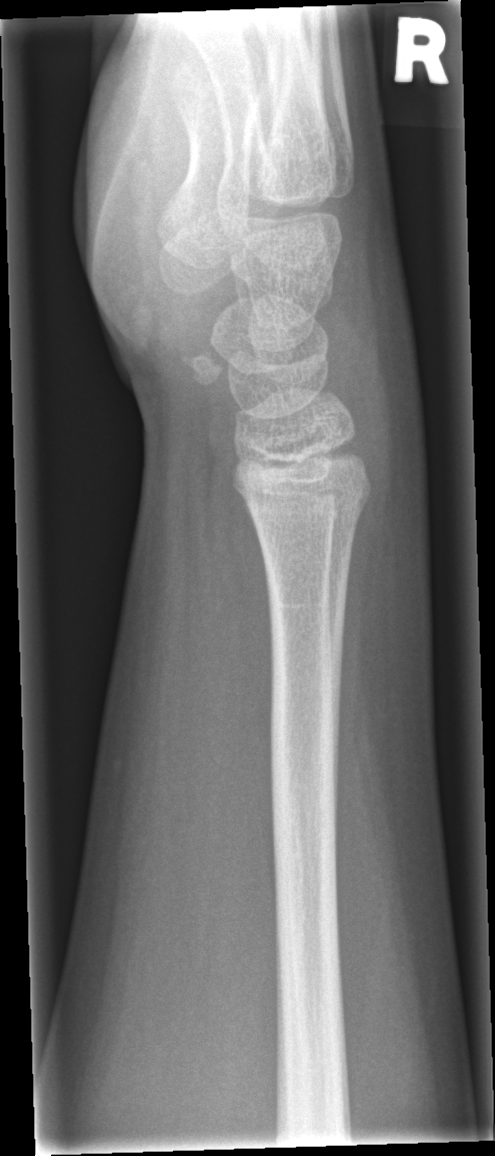

Right wrist radiograph | lateral | equivocal findings | 495x1156.
Coordinates are [x1, y1, x2, y2] in image pixels. One Fx at <239,466>-<378,553>.